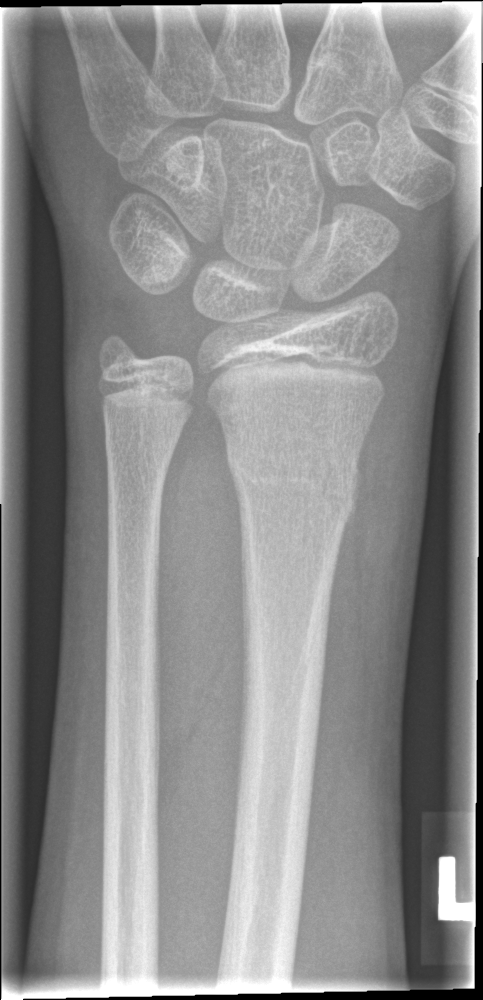
Posteroanterior view; Lt wrist radiograph; 15.2-year-old male; index exam; acquired on Siemens
* Fracture — bbox(224, 442, 363, 523).